R wrist plain film | PA/AP view | girl, 13.6 yo | image width 78.9 mm | image size 548x840:

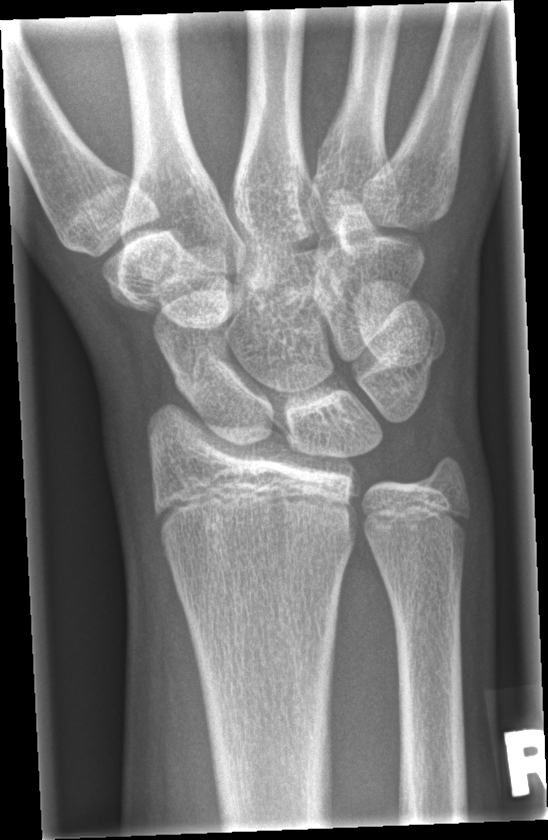   fracture: none labeled